Lat | left wrist XR | 5.3-year-old female | presentation radiograph | 488 x 712 px:

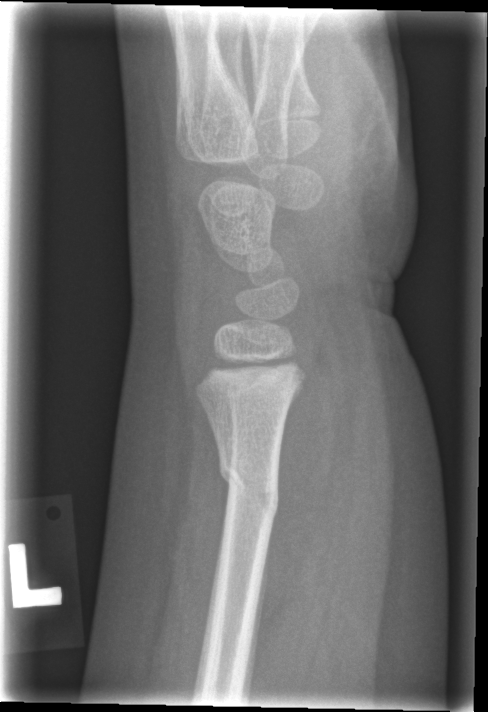
FINDINGS — (coordinates are [x1, y1, x2, y2] in image pixels) Pronator quadratus fat-pad sign identified at [256, 326, 346, 636]. Fx: [216, 451, 283, 526].